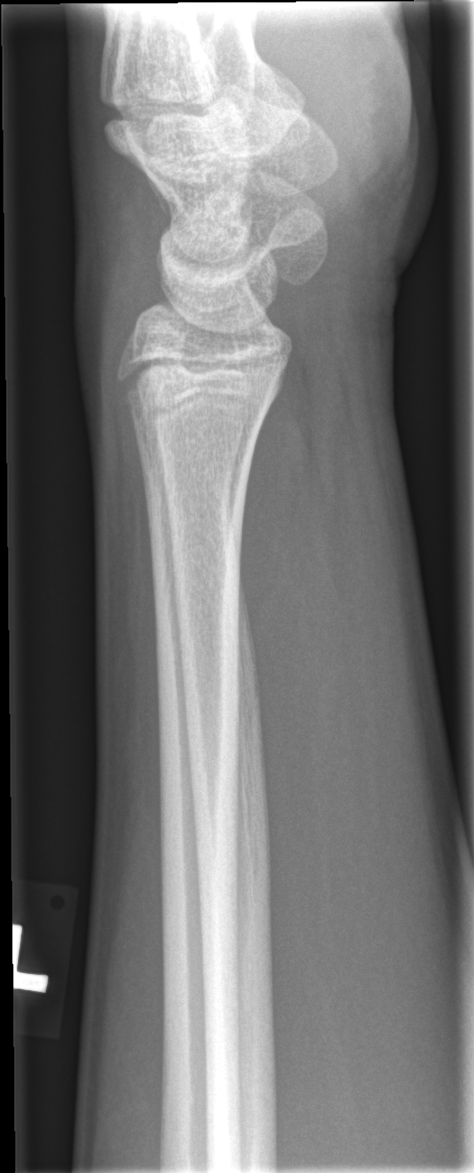 Lat; L pediatric wrist radiograph; pediatric patient (boy, age 15.2); 474 by 1173 pixels.
* No fracture annotation.